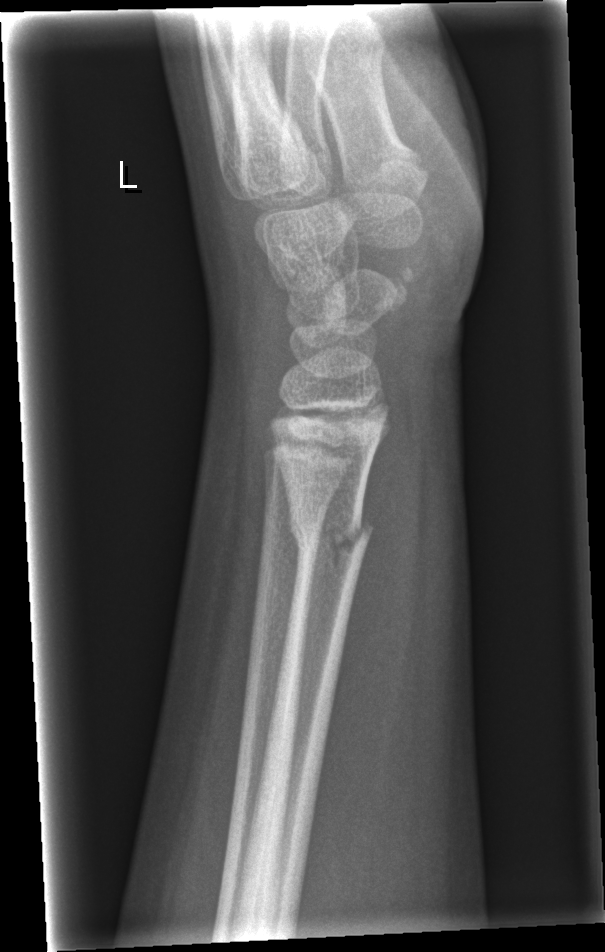 Lateral view · left wrist pediatric wrist radiograph · 9.3y M
Bounding boxes in image-pixel xyxy. Bone fracture — bbox(283, 506, 380, 574). AO code 23r-M/3.1.